Posteroanterior projection | left wrist plain radiograph of the wrist — 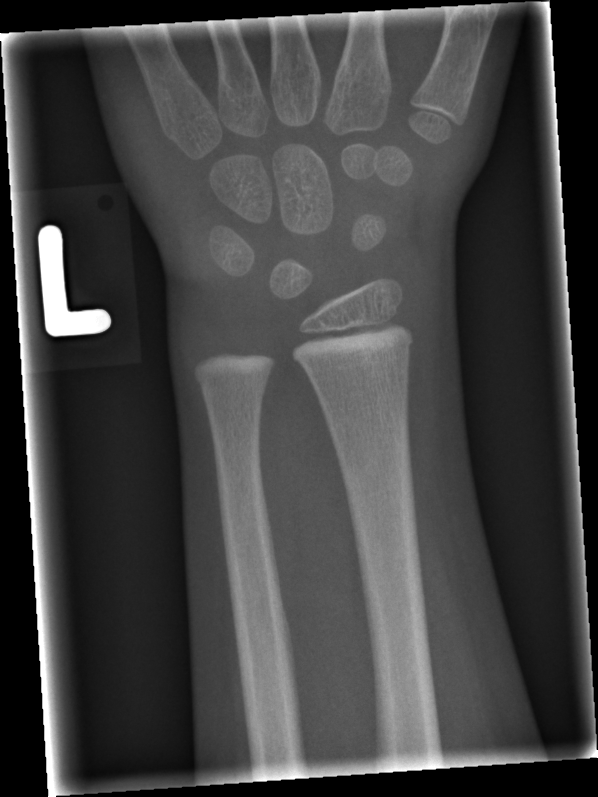

No fracture labeled.